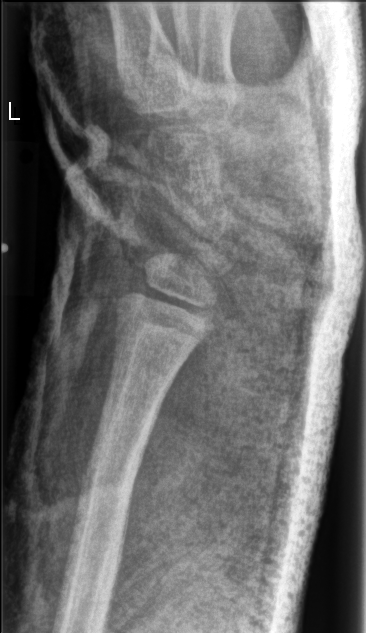

Lateral; left wrist plain radiograph of the wrist; follow-up study; image 52.7 mm wide.
Fx identified at (79, 461, 140, 506). AO code 22-D/1.1.